Frontal view; left wrist plain radiograph of the wrist; age 11 y, male —
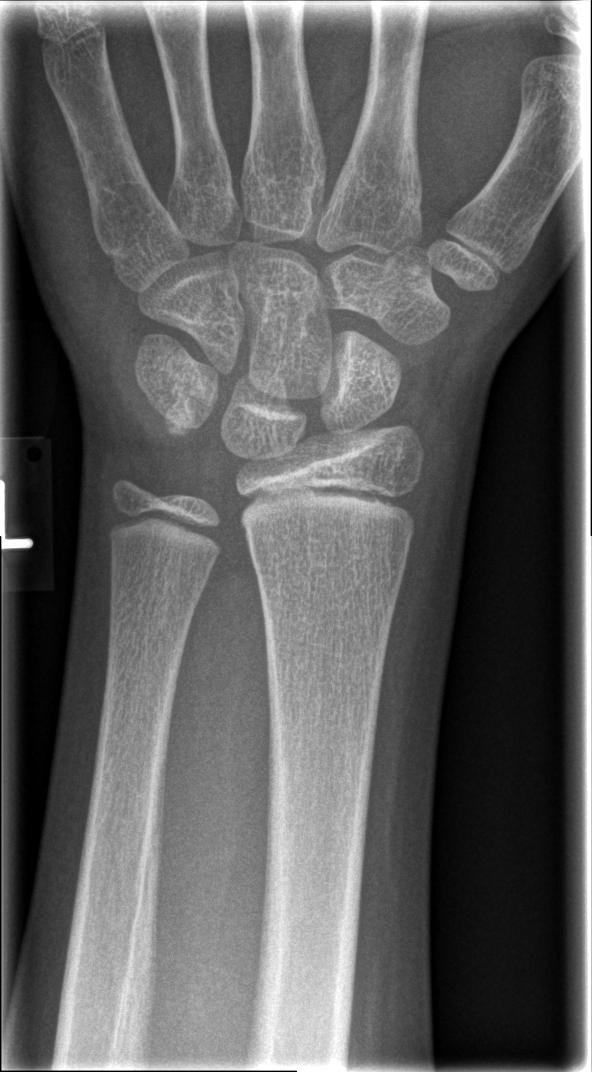 • No Fx annotated.